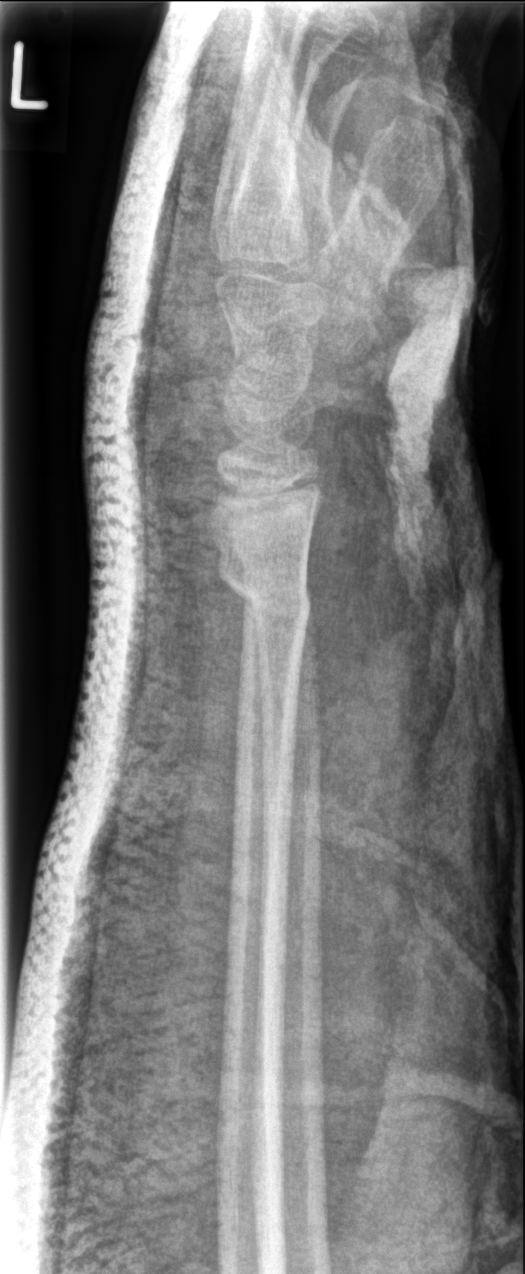
Left wrist plain film · lateral · female, 8.4 yo · cast in situ
FINDINGS — (bounding boxes in image-pixel xyxy) Bone fracture — [x1=208, y1=534, x2=319, y2=635]. Fracture classified AO/OTA 23r-M/3.1; 23u-M/2.1.